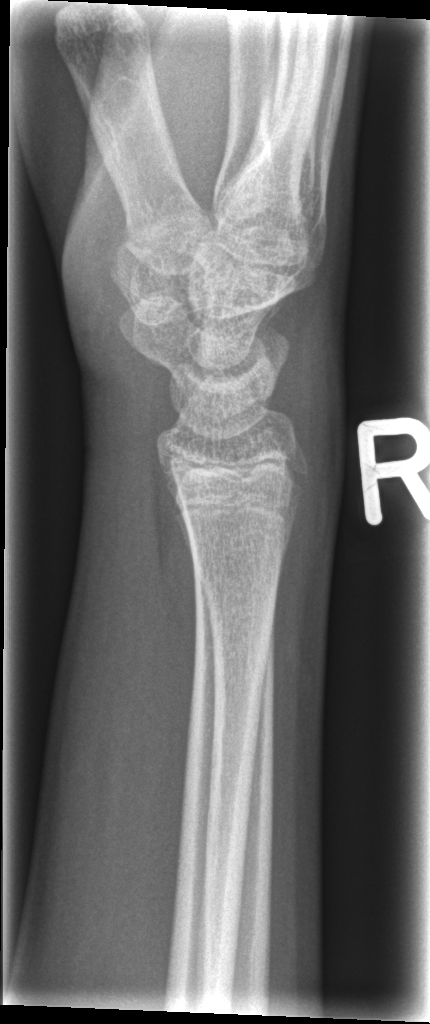

Lateral, right pediatric wrist radiograph —
Q: Any fracture seen?
A: No Fx annotated